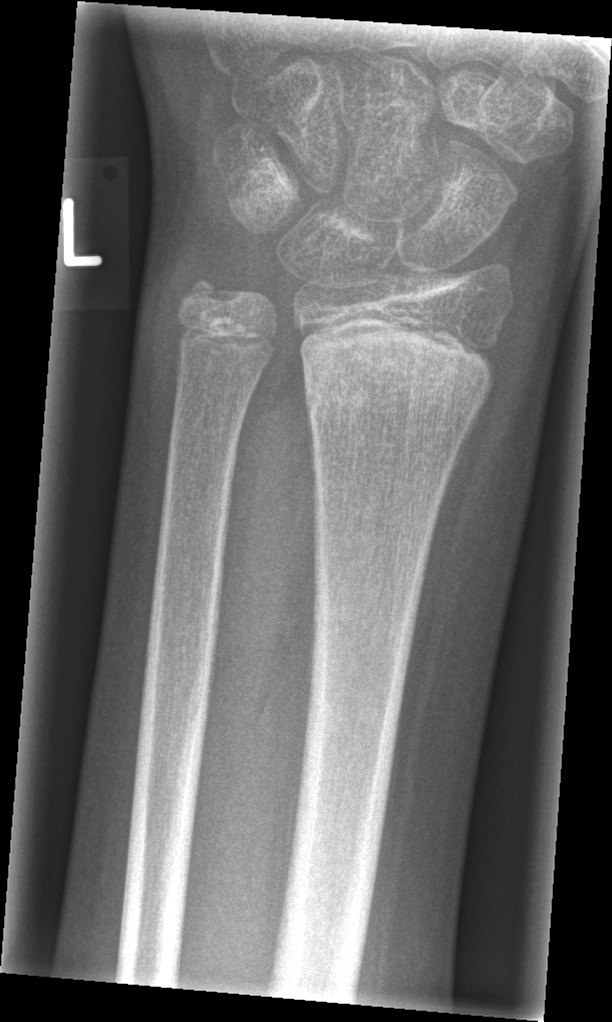
Left wrist plain film, posteroanterior projection, detector: Siemens.
(bounding boxes in image-pixel xyxy)
Fx: 2 @ <300,329>-<495,431>; <170,261>-<244,334>
Osteopenia: present